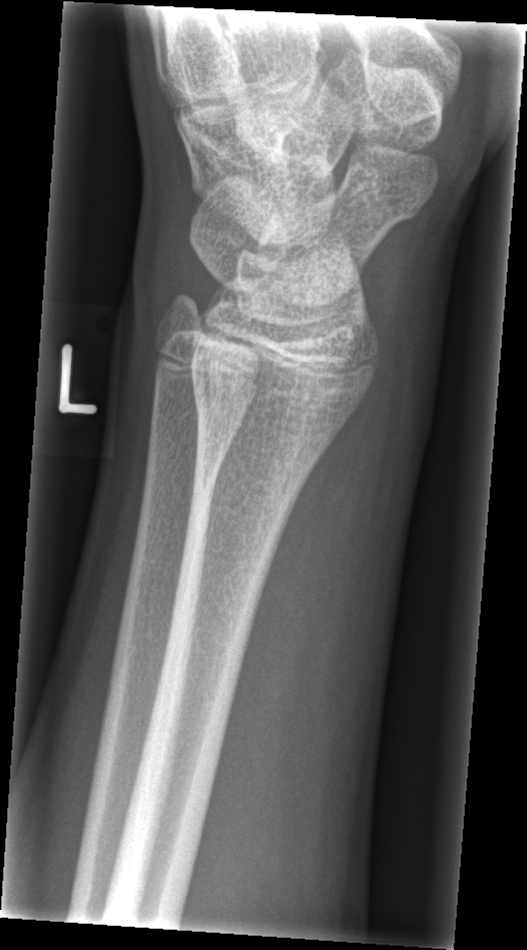
L pediatric wrist radiograph, lat view, 527 by 950 pixels
Findings: Fracture identified at bbox(185, 368, 342, 472).